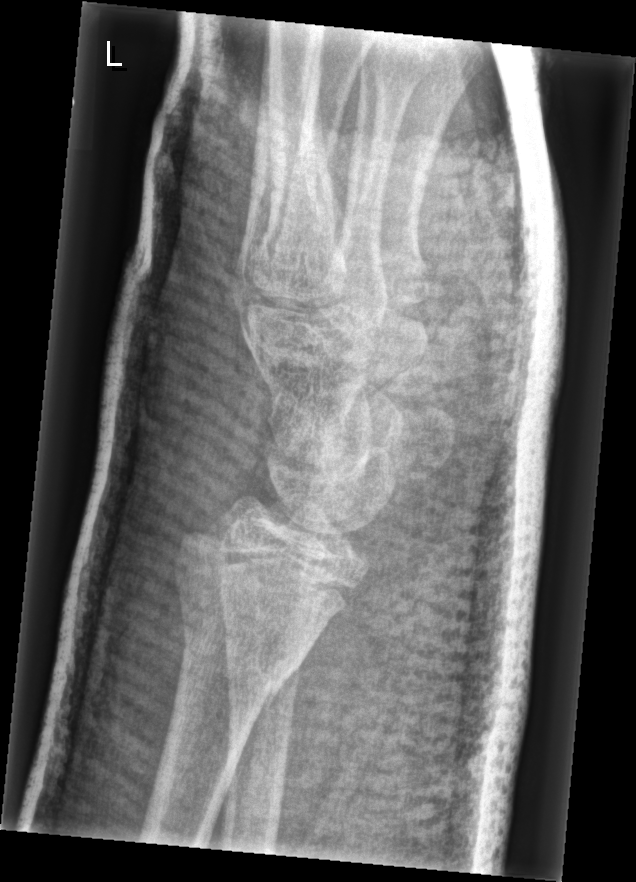
Lateral | left plain radiograph of the wrist | female, 11.8 yo | follow-up.
# boxes as x1,y1,x2,y2 (top-left / bottom-right, pixel units)
fracture: 1 @ 166 559 355 710
ao: 23r-M/3.1; 23u-M/2.1